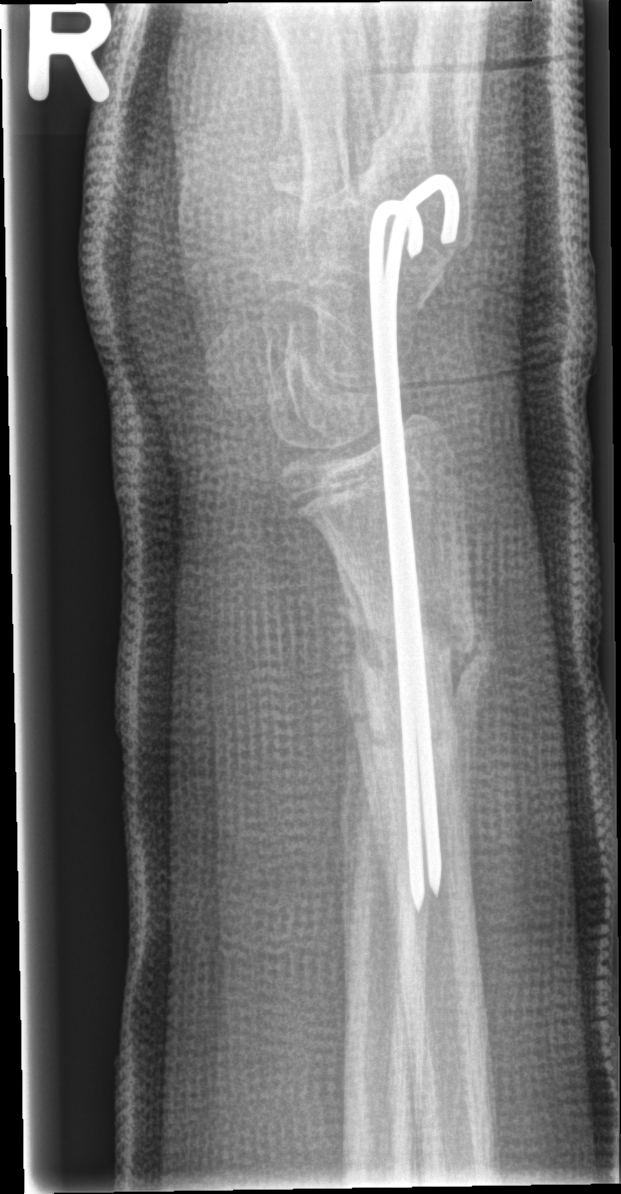

Lat projection · right pediatric wrist radiograph
Fracture identified at [338, 595, 493, 775]. Hardware identified at [369, 172, 455, 905].